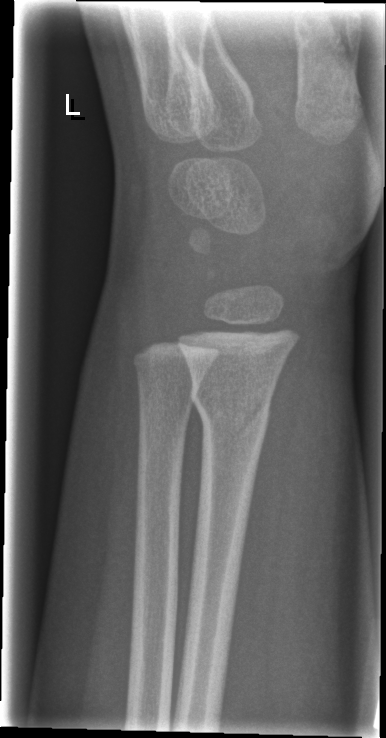
Left pediatric wrist radiograph, oblique view, age 4 y, male:
AO/OTA: 23r-M/2.1
Fx: <188,375>-<275,447>